Lat projection, right wrist X-ray, 15.9-year-old male, acquired on Siemens, 71.9 mm image width:
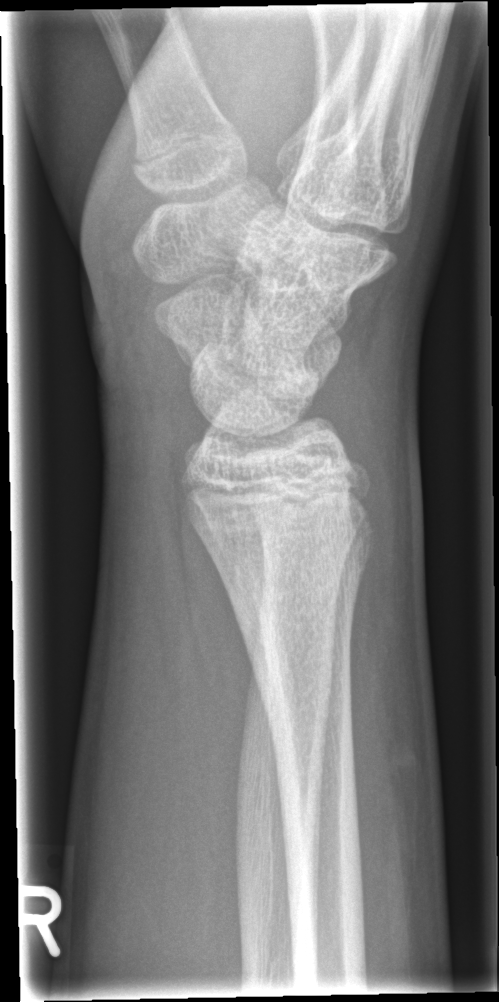 fracture: none labeled